Lat view; L wrist plain film; 17.8y M; Siemens; 538x1243:
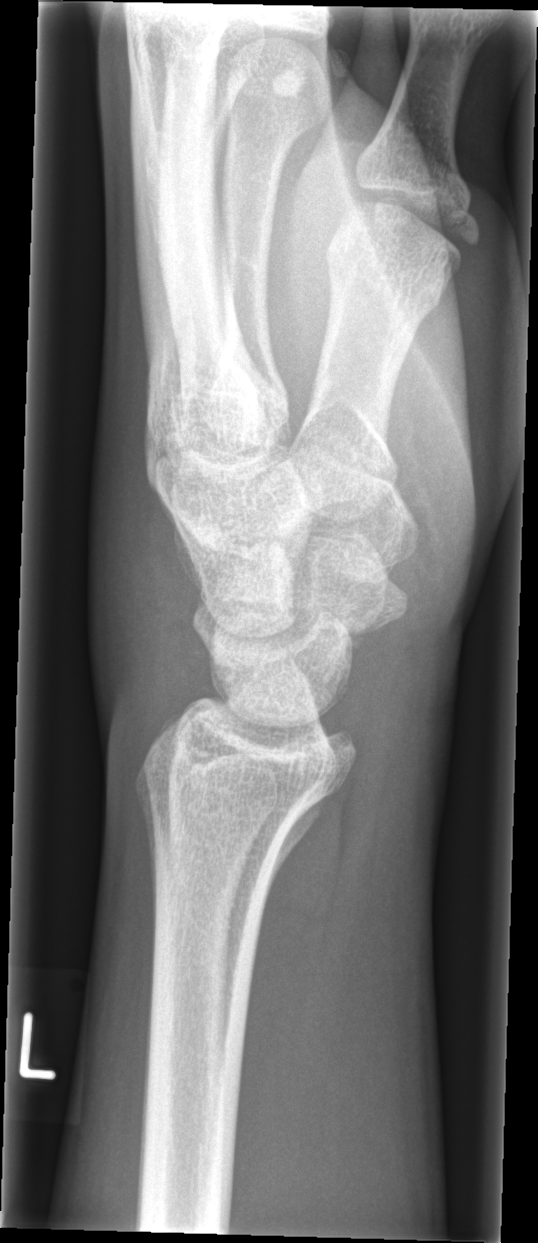 fracture: present but not clearly seen in this view
ao: 72B(b)